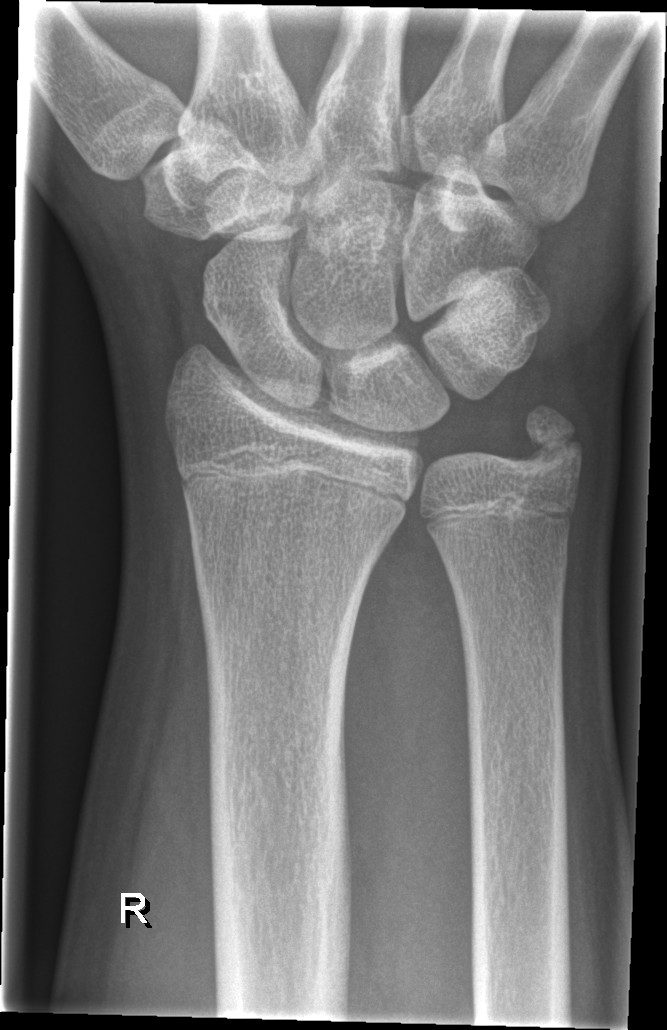

Rt wrist X-ray | PA/AP | age 16.3 y, boy.
Q: Locate any fractures.
A: Fracture identified at (left=514, top=398, right=587, bottom=484)